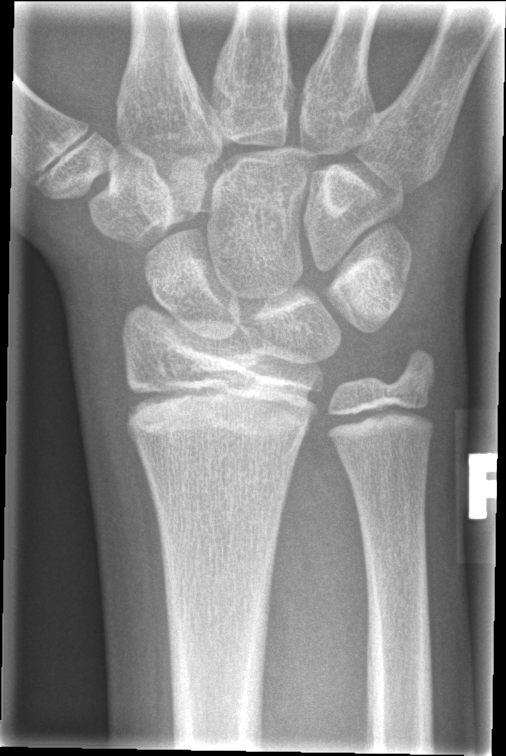
PA/AP view | Rt wrist radiograph | acquired on Siemens —
* One bone fracture at (left=124, top=372, right=318, bottom=443).